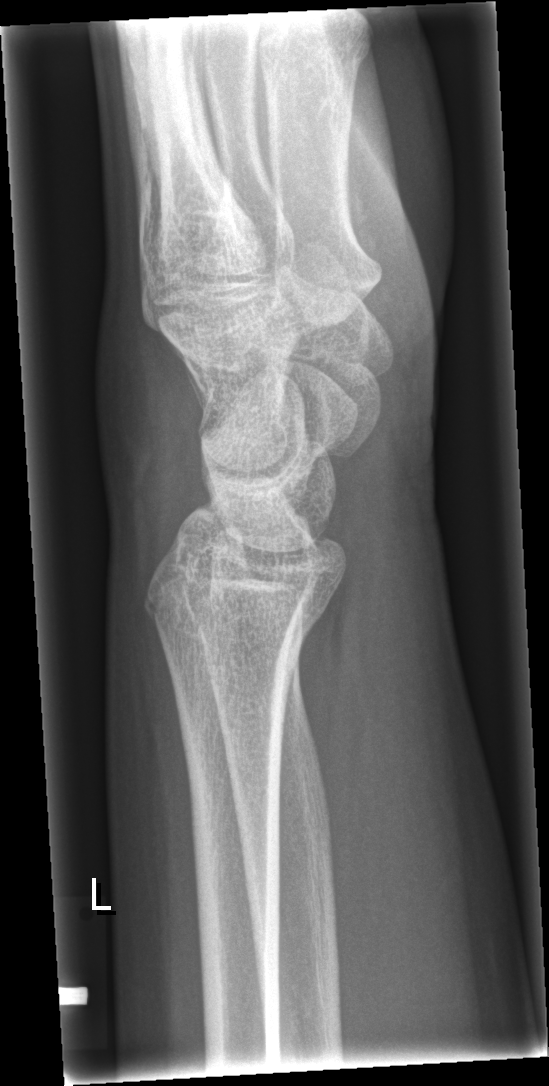 Lateral view, left pediatric wrist radiograph, 17.9-year-old girl, image 79.1 mm wide:
soft-tissue finding: (89, 312, 214, 576)
bone fracture: none labeled